Left wrist radiograph · lat projection · 11-year-old female · cast in situ · acquired on Siemens.
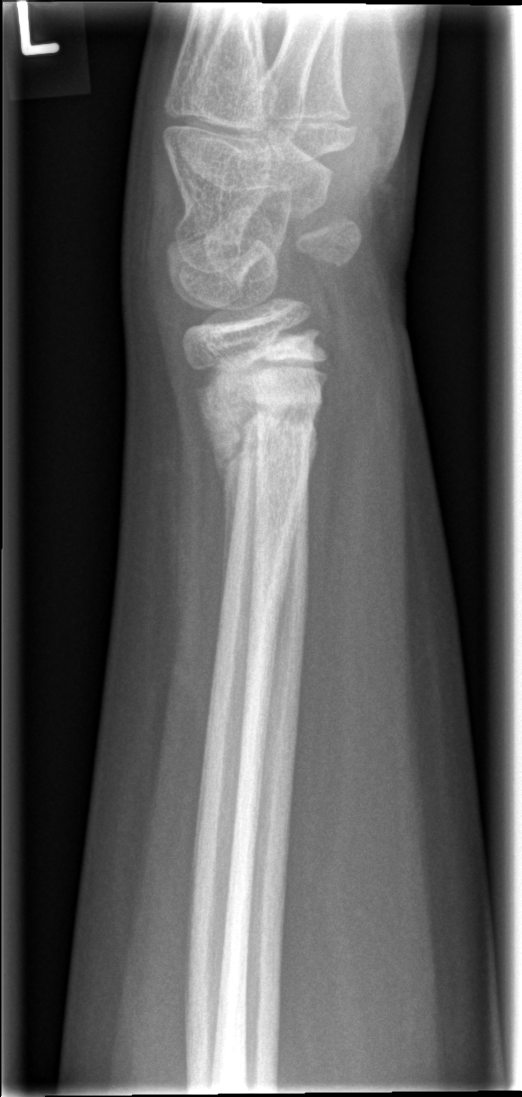
Bone fracture: [x1=193, y1=361, x2=332, y2=482].
Reduced bone mineral density.
AO code 23r-M/3.1; 23u-E/7.
Periosteal reaction identified at [x1=200, y1=387, x2=254, y2=626].